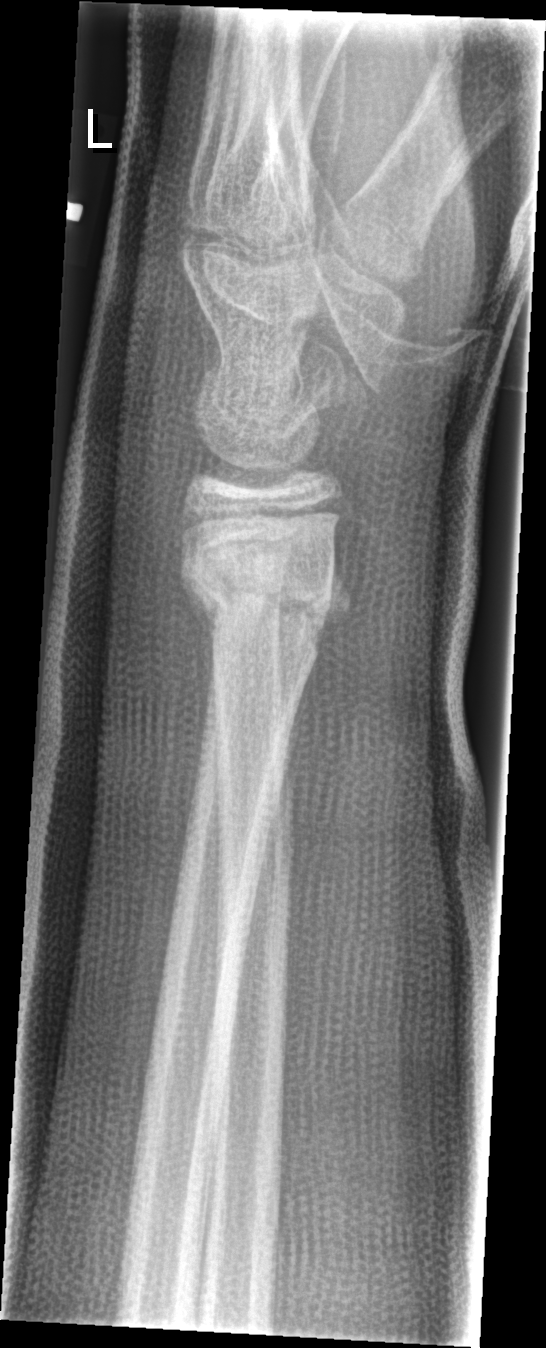

L wrist XR; lat; follow-up; imaged through cast; acquired on Siemens
• AO/OTA classification: 23r-M/3.1; 23u-E/7.
• Fracture — [176, 534, 347, 652].